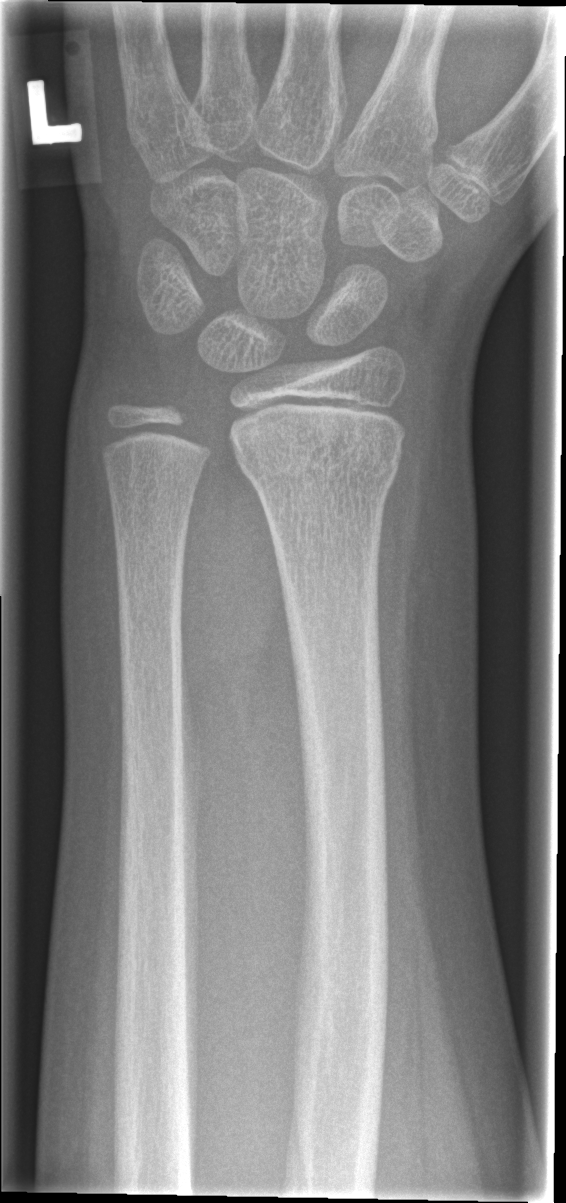
Left wrist plain film; posteroanterior view; presentation radiograph:
(coordinates are [x1, y1, x2, y2] in image pixels)
AO code: 23r-M/3.1
bone fracture: 1 @ 234,437,400,500